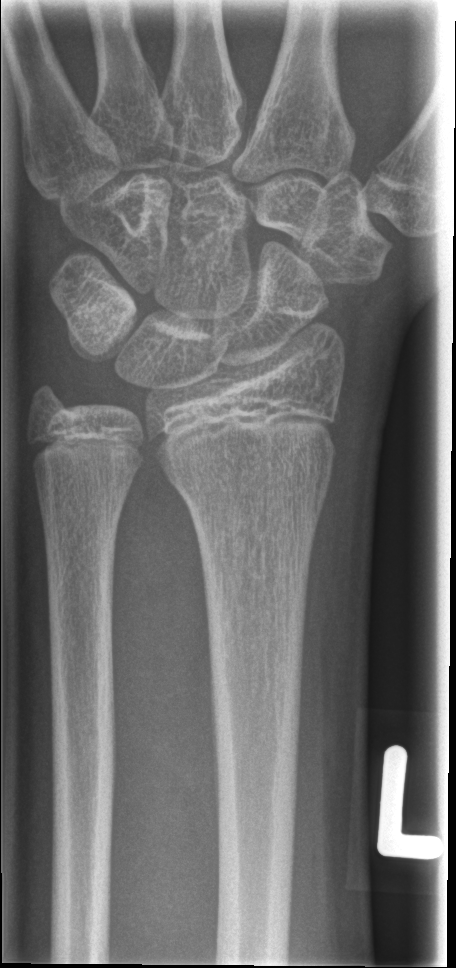

Left wrist pediatric wrist radiograph · posteroanterior · 12.7-year-old female · index exam · image size 456x968 —
Fracture classified AO/OTA 23r-M/2.1.
Fx present but not clearly seen in this view.